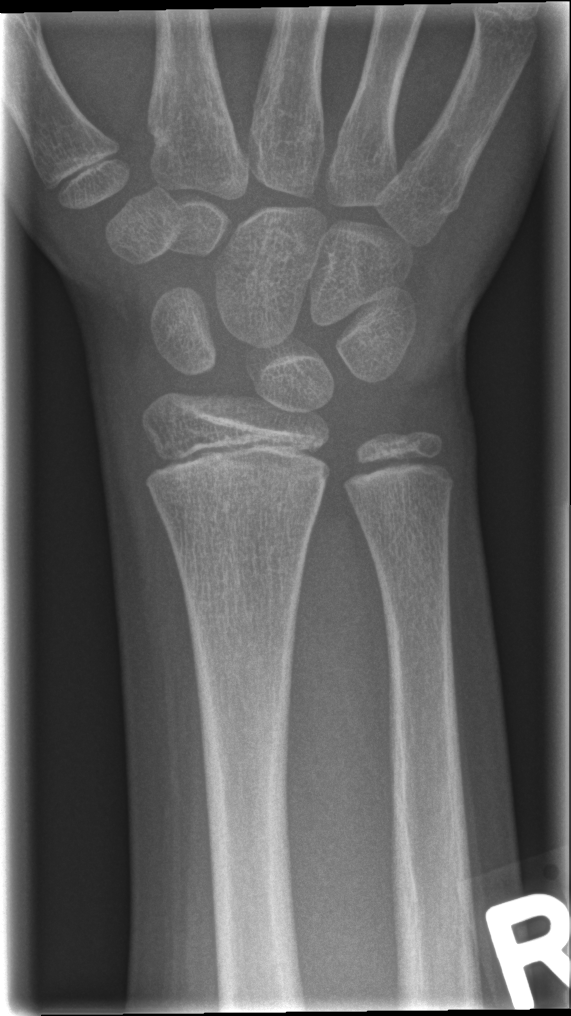 AP view | Rt wrist plain film | 82.2 mm image width —
Fx present but not clearly seen in this view.